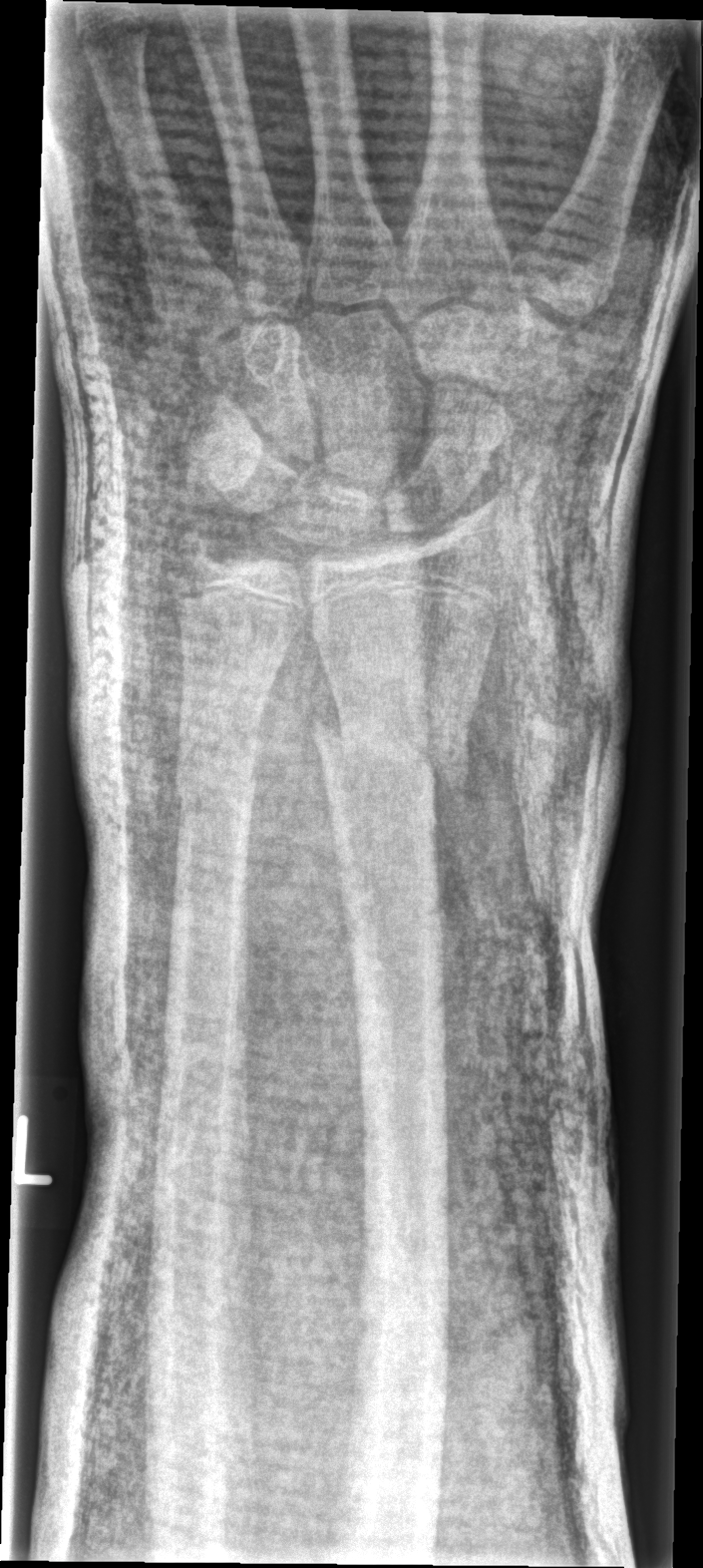

Left wrist plain radiograph of the wrist · PA view · 13.2-year-old boy · detector: Siemens · 703x1568.
AO/OTA classification: 23-M/3.1; 23u-E/7.
Fx — [306, 704, 474, 829]; [168, 749, 264, 836]; [160, 520, 225, 584].